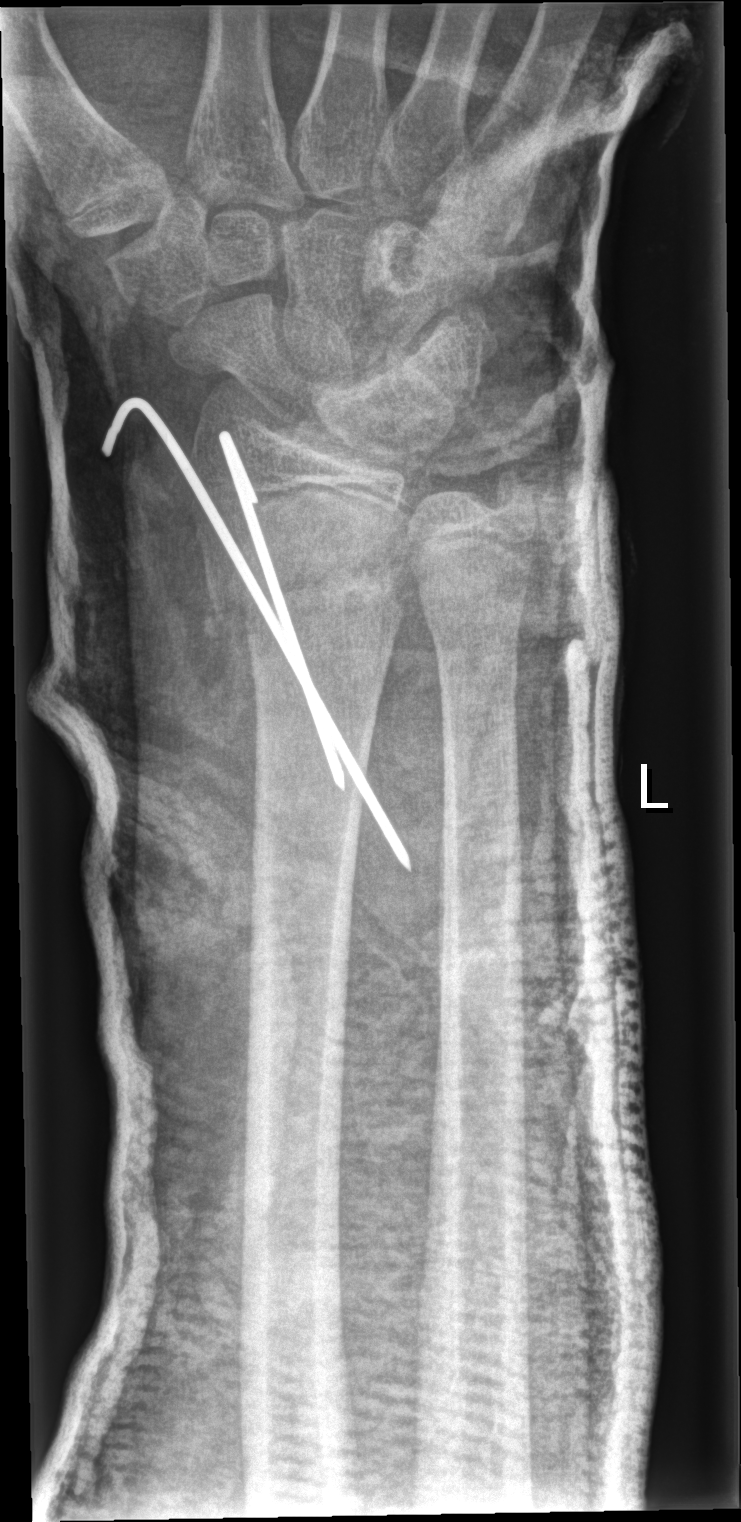
Left wrist XR | PA | age 15.1 y, male | cast in situ:
FINDINGS: (bounding boxes in image-pixel xyxy) Hardware identified at 102,399,418,891. Fx: 199,535,412,628.